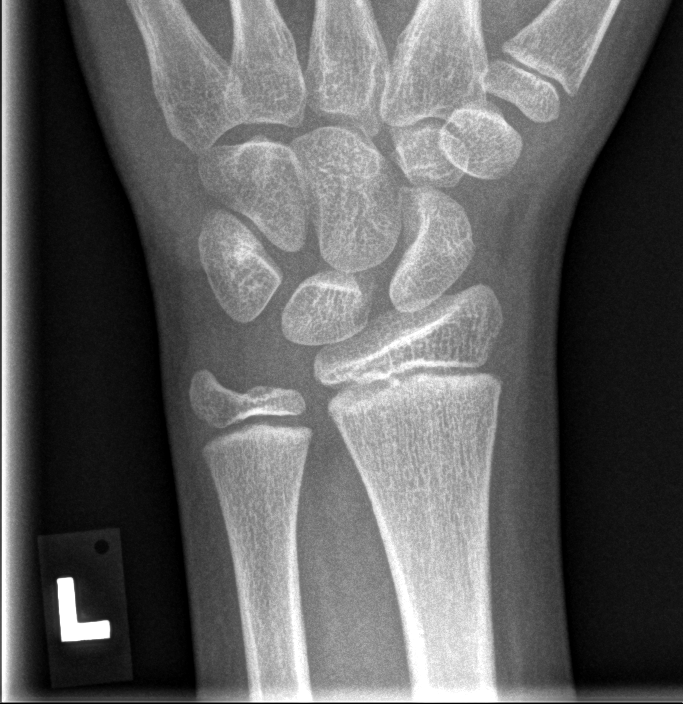
PA/AP view | L wrist plain film —
• No Fx annotated.